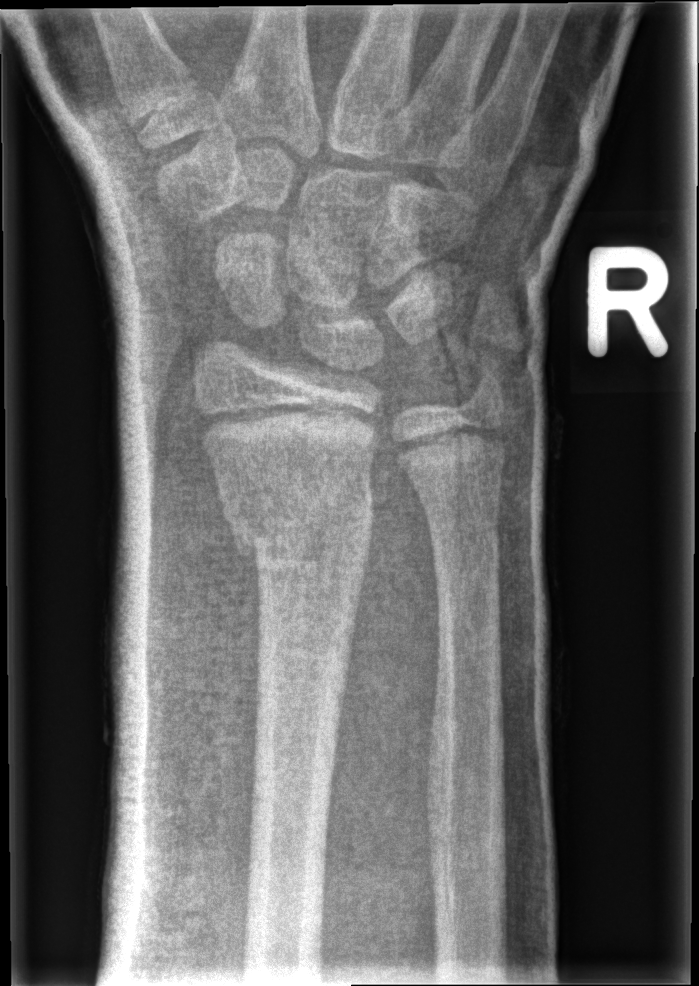
Posteroanterior | R plain radiograph of the wrist | age 12.8 y, boy
(boxes as x1,y1,x2,y2 (top-left / bottom-right, pixel units))
Q: Locate any fractures.
A: One Fx at 215,474,379,566